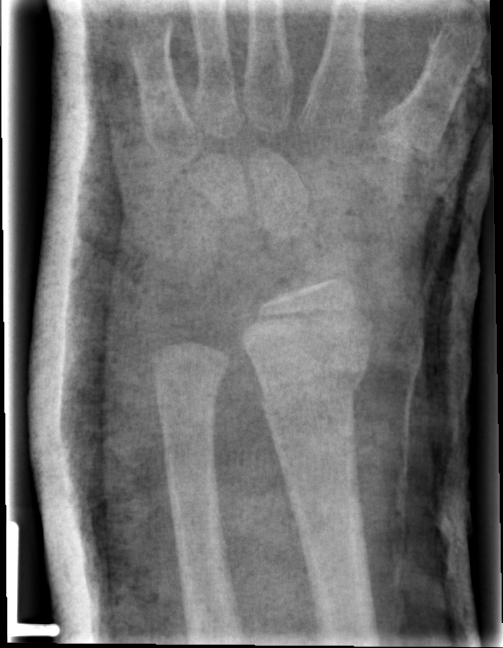 Posteroanterior view; left wrist plain film; 5.7y F; image 72.4 mm wide
* Fx identified at <253,360>-<369,415>.